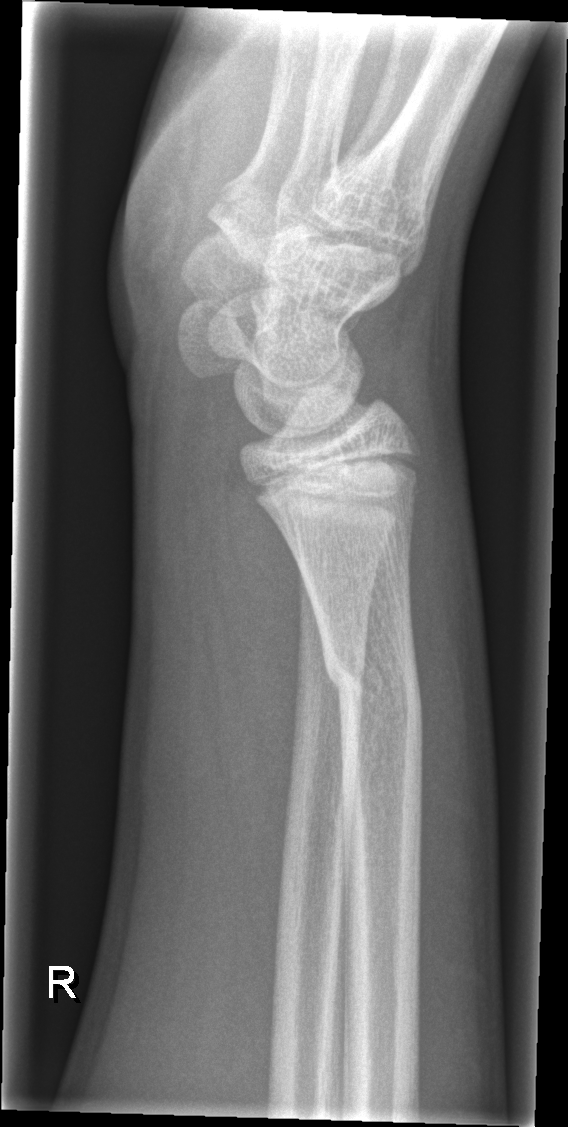 Right plain radiograph of the wrist | lat | Siemens
(bounding boxes in image-pixel xyxy)
AO classification: 23r-M/2.1
Fx: 321,638,426,726
positive pronator fat-pad sign: 213,442,309,985